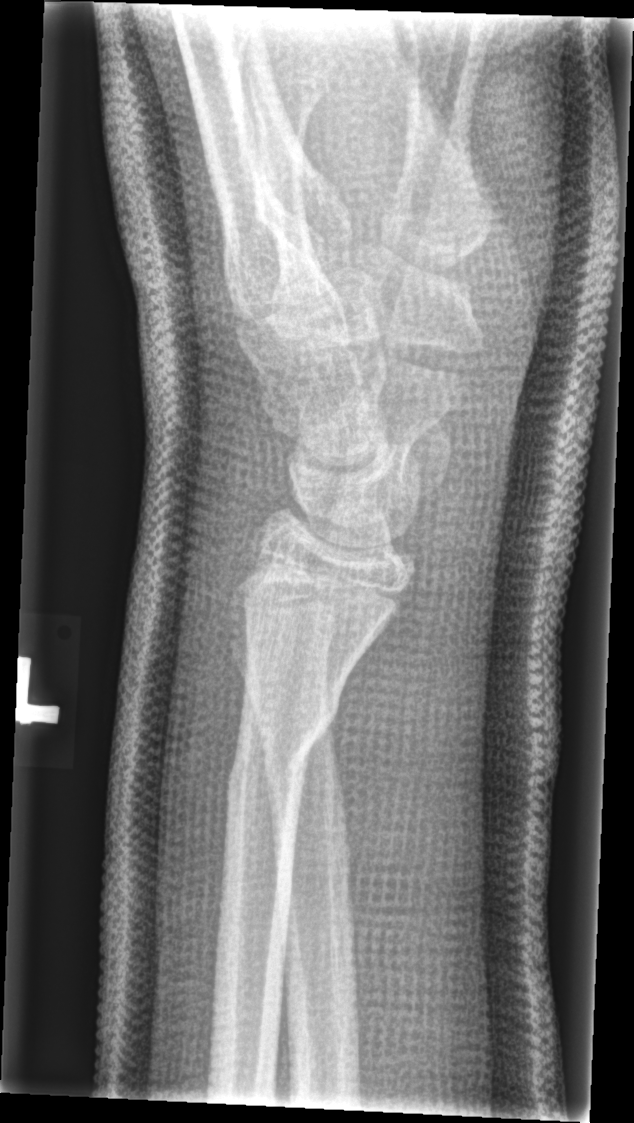 Lateral; Lt wrist XR; follow-up; acquired on Siemens; 91.3 mm image width.
Fx — [220, 676, 346, 813].
Fracture classified AO/OTA 23r-M/3.1.